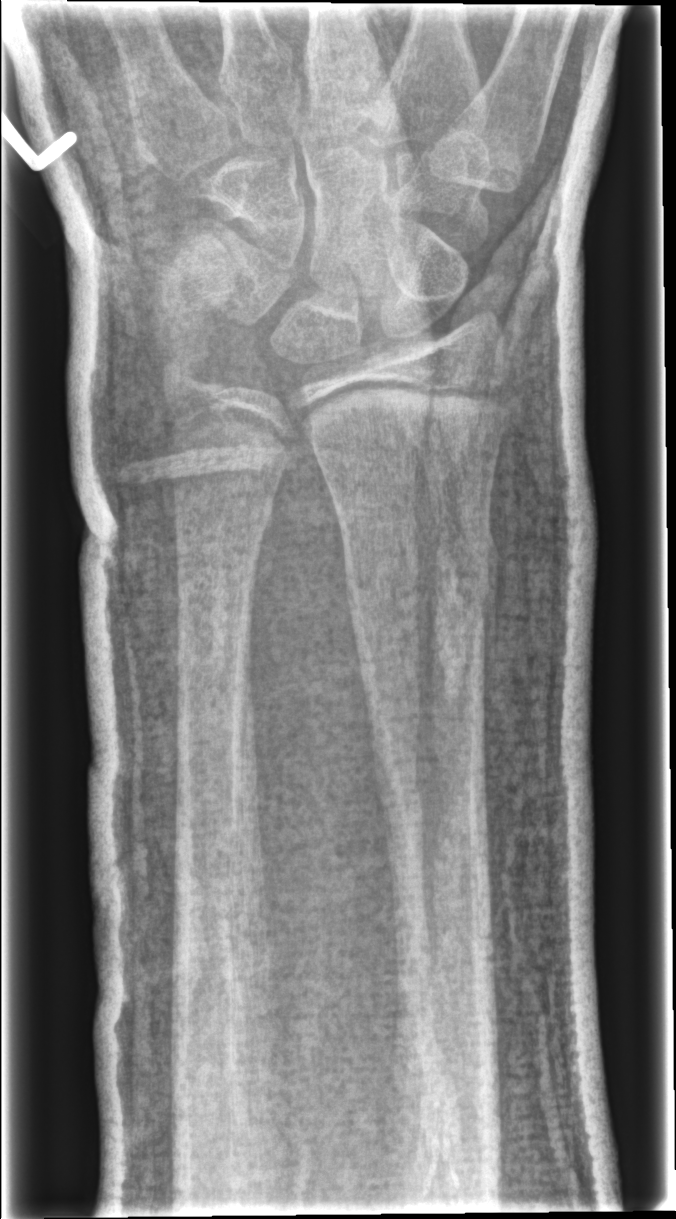 Lt wrist plain film · PA/AP view · pediatric patient (boy, age 14.9) · imaged through cast
Q: What is the AO/OTA classification?
A: AO/OTA classification: 23r-M/3.1; 23u-M/2.1
Q: Locate any fractures.
A: Fx — (left=335, top=517, right=504, bottom=631)